Frontal view · right wrist plain radiograph of the wrist 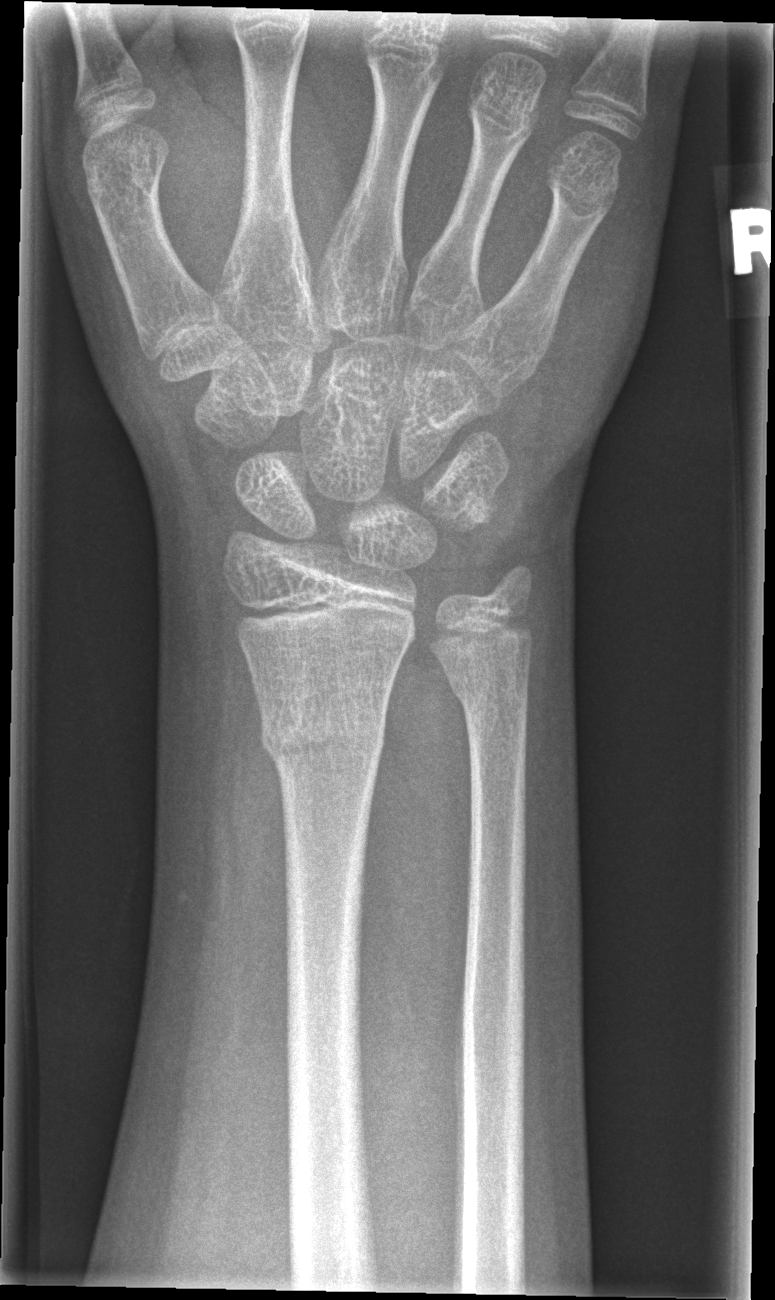
(bounding boxes in image-pixel xyxy)
Q: AO code?
A: AO/OTA classification: 23-M/2.1
Q: Locate any fractures.
A: Fracture identified at 256 692 391 773; 443 655 534 721